Rt wrist plain film | lateral | 8.3y F:
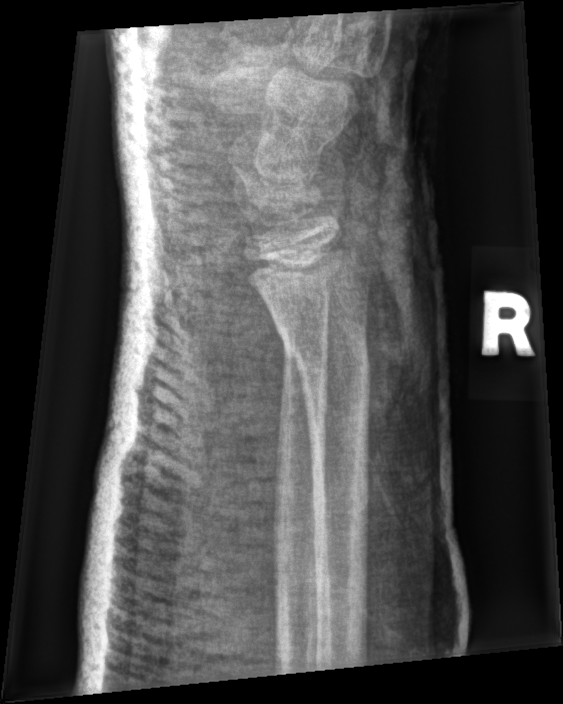

{"_coords": "boxes as x1,y1,x2,y2 (top-left / bottom-right, pixel units)", "ao": "23r-M/2.1", "fracture": "[275, 318, 374, 388]"}